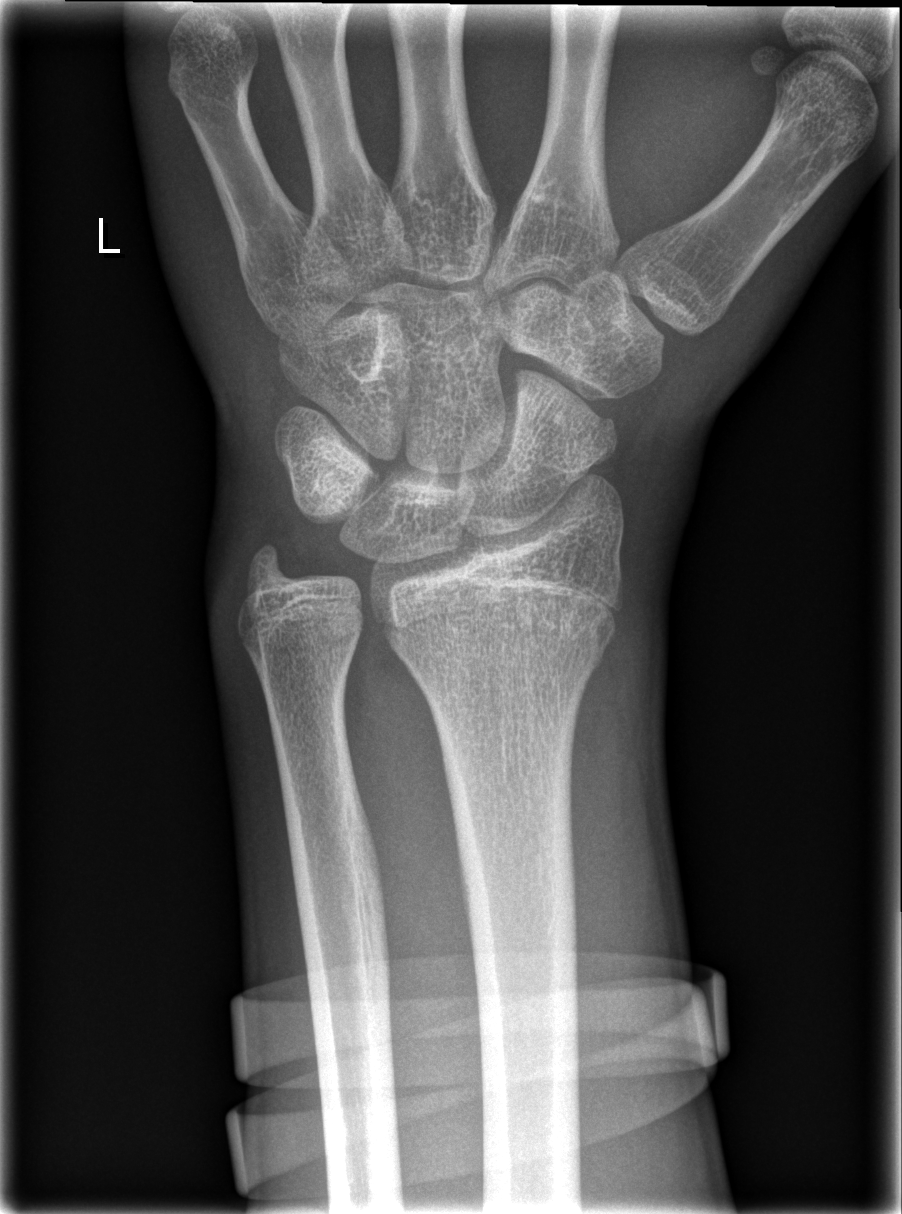 Frontal projection | L wrist XR | 15.4-year-old boy | diagnosis uncertain | image 129.9 mm wide
{"_coords": "bounding boxes in image-pixel xyxy", "boneanomaly": "1 @ [x1=585, y1=399, x2=622, y2=473]", "fracture": "1 @ [x1=403, y1=629, x2=613, y2=699]", "ao": "23r-M/2.1"}